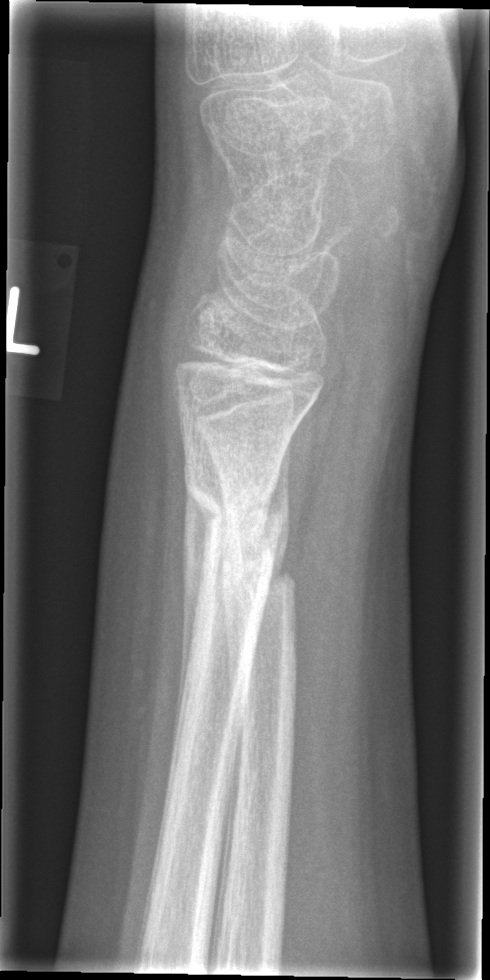 Left wrist plain film · lateral projection · acquired on Siemens · 490 x 980 px —
Bounding boxes in image-pixel xyxy. Osteopenic. Two bone fractures at [x1=179, y1=477, x2=295, y2=567]; [x1=223, y1=542, x2=307, y2=603]. Fracture classified AO/OTA 23-M/3.1; 23u-E/7. Periosteal new bone: [x1=171, y1=475, x2=216, y2=758], [x1=260, y1=436, x2=292, y2=594].